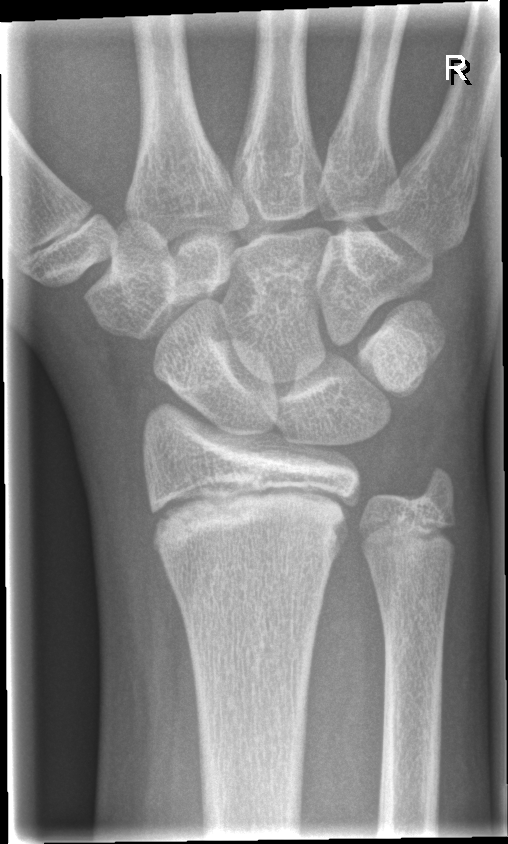 Right wrist radiograph, posteroanterior projection, age 10.9 y, female, equivocal findings.
No Fx annotated.